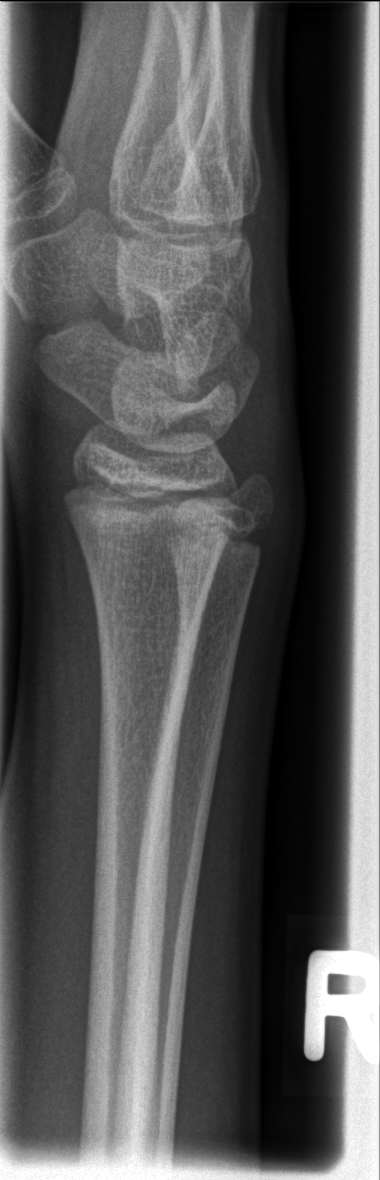
Right plain radiograph of the wrist, lateral view, male, 12.7 yo.
• No fracture annotation.